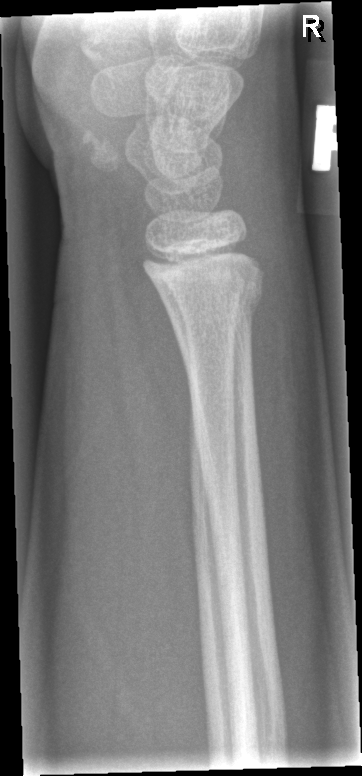
Lat view · right wrist X-ray · 8.2y F · Siemens
• Fracture identified at <157,272>-<267,331>.
• AO/OTA classification: 23r-M/2.1.